Lateral projection; left wrist pediatric wrist radiograph; 13.7y M:

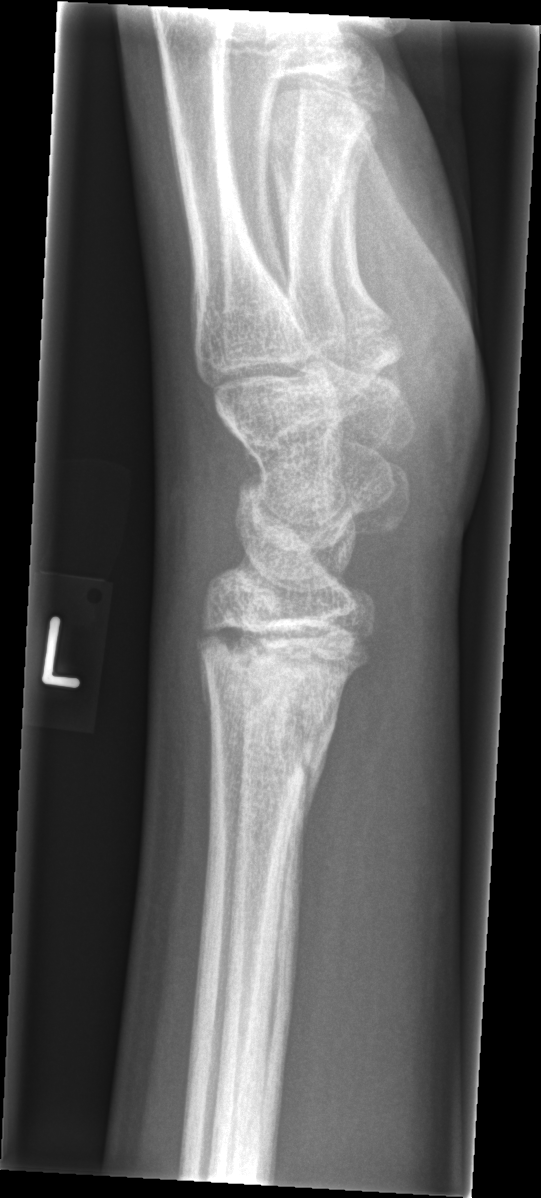
* Boxes as x1,y1,x2,y2 (top-left / bottom-right, pixel units).
* Fracture classified AO/OTA 23r-E/2.1; 23u-E/7.
* Bone fracture: 197,617,373,797.